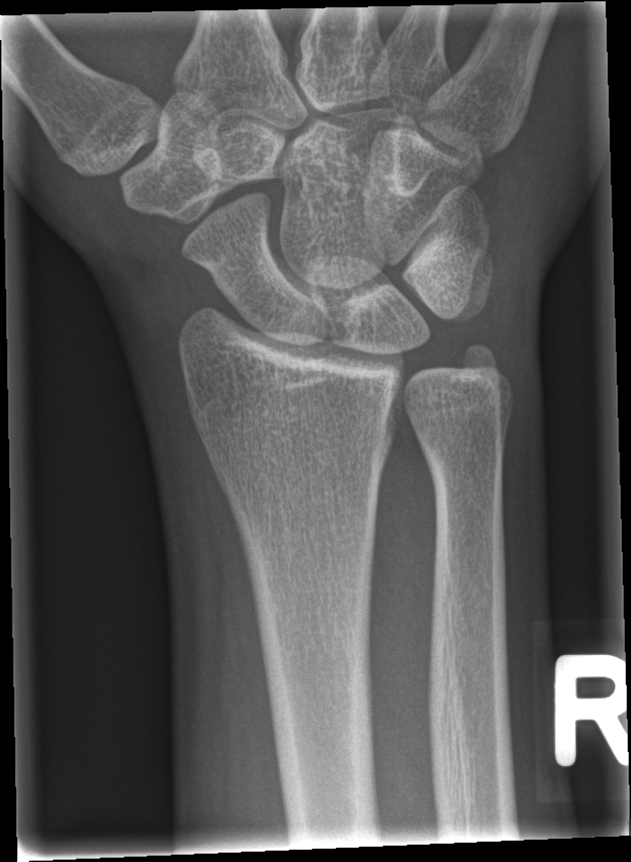
Posteroanterior view | Rt wrist radiograph —
- Fracture: none labeled.